Lat; L plain radiograph of the wrist; pediatric patient (female, age 4.6)
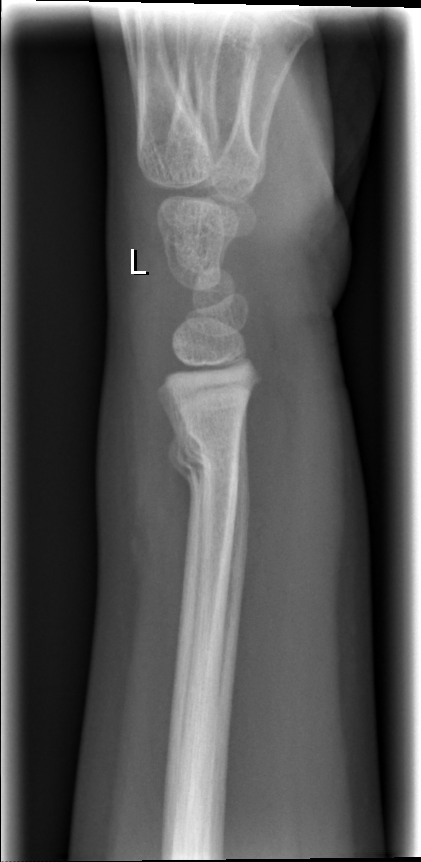   fracture: 1 @ [x1=167, y1=430, x2=253, y2=509]
  pronatorsign: 1 @ [x1=236, y1=313, x2=304, y2=621]
  ao: 23-M/2.1
  softtissue: [x1=107, y1=300, x2=198, y2=622]